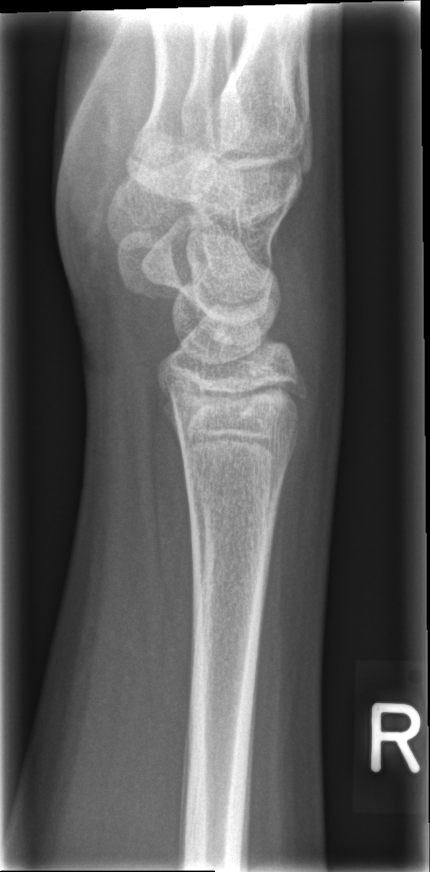
Lat · R wrist X-ray · girl, 12.1 yo · image size 430x872:
Fx: none labeled